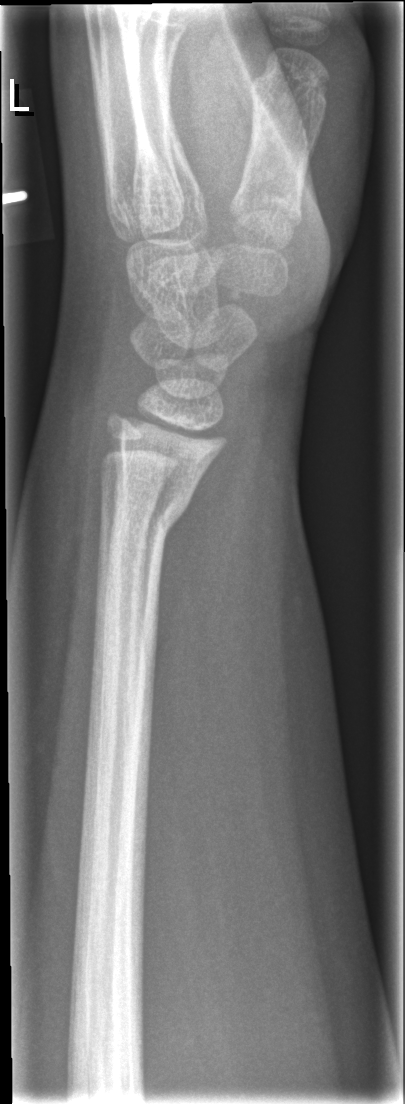 Left plain radiograph of the wrist · lat view · initial study —
Fracture: 1 @ [x1=108, y1=451, x2=205, y2=542]
AO/OTA: 23r-M/2.1